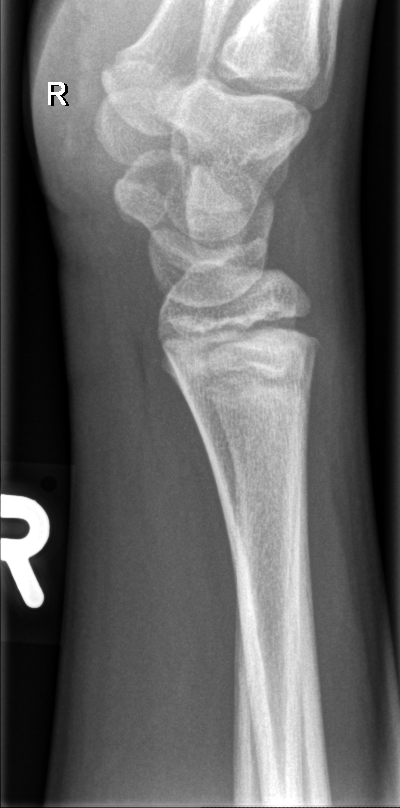

Lateral projection | right wrist XR | age 12.3 y, male:
Q: Fracture present?
A: Fracture: none labeled